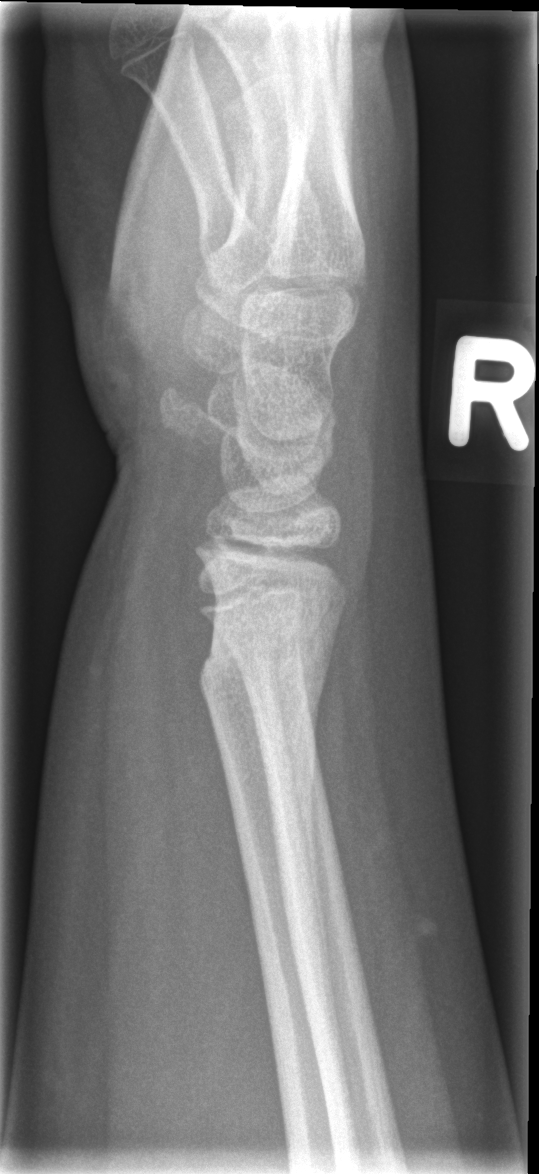

Right wrist XR; lat projection; acquired on Siemens:
(coordinates are [x1, y1, x2, y2] in image pixels)
AO classification = 23r-M/3.1; 23u-E/7
fracture = 192,622,339,730